R plain radiograph of the wrist; AP projection; 5.1y M; index exam. 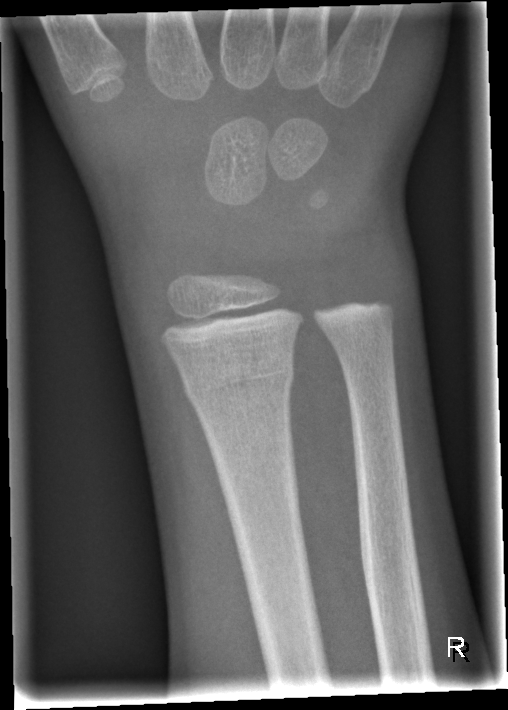
(pixel coordinates, top-left origin, xyxy)
AO/OTA = 23r-M/2.1
Fracture = 177 355 297 403